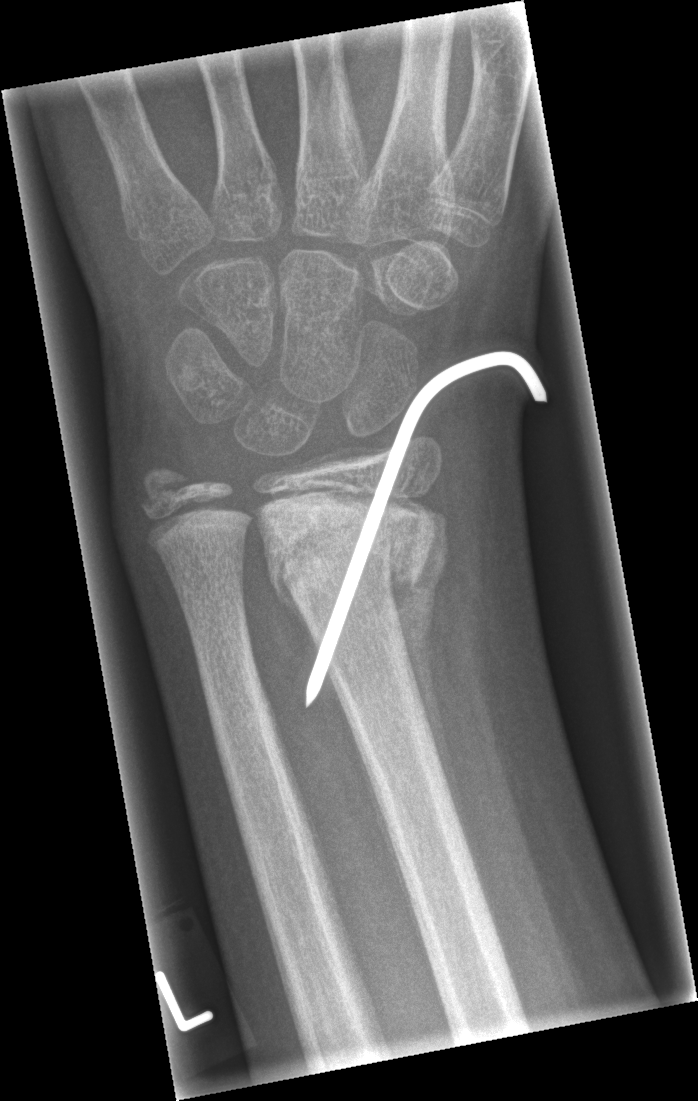 AP view; Lt plain radiograph of the wrist; age 10.8 y, boy:
(bounding boxes in image-pixel xyxy)
Hardware = bbox(304, 350, 548, 708)
Periosteal thickening = bbox(385, 513, 477, 872), bbox(263, 539, 307, 624)
Bone fracture = 2 @ bbox(257, 493, 453, 622), bbox(136, 463, 208, 517)